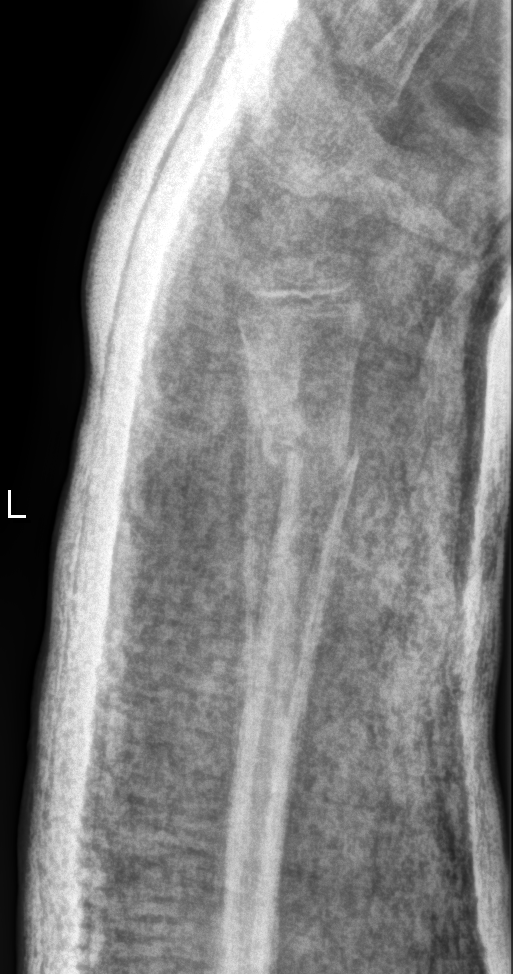 Left wrist plain radiograph of the wrist · lateral view · pediatric patient (boy, age 8.6) · in cast:
• Coordinates are [x1, y1, x2, y2] in image pixels.
• Fracture — (left=250, top=408, right=363, bottom=487).
• Fracture classified AO/OTA 23-M/3.1.